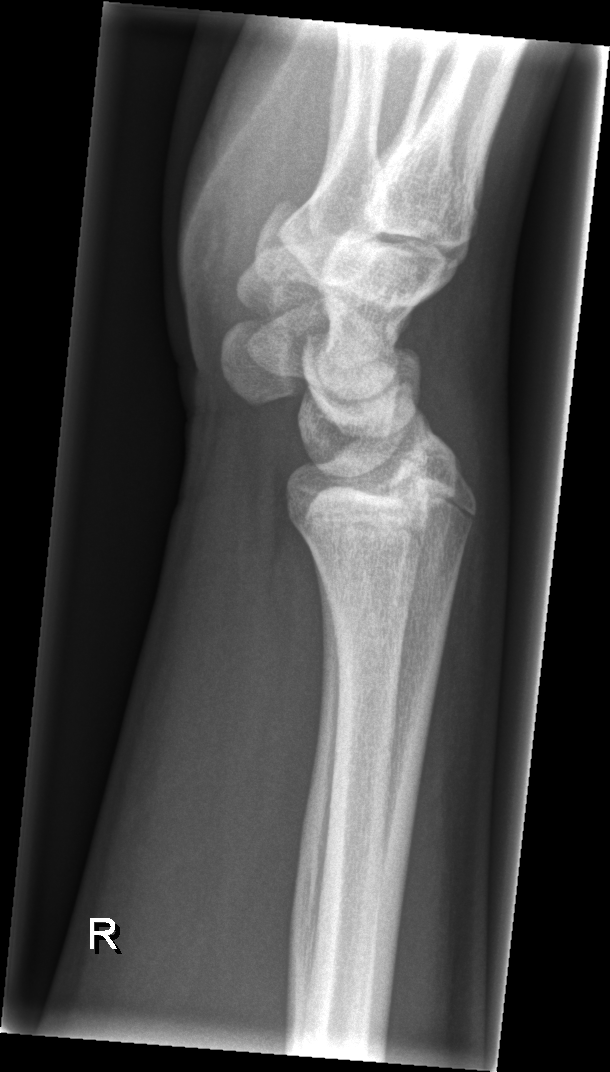
Right plain radiograph of the wrist, lateral view, female, 15.2 yo
bone fracture: none labeled